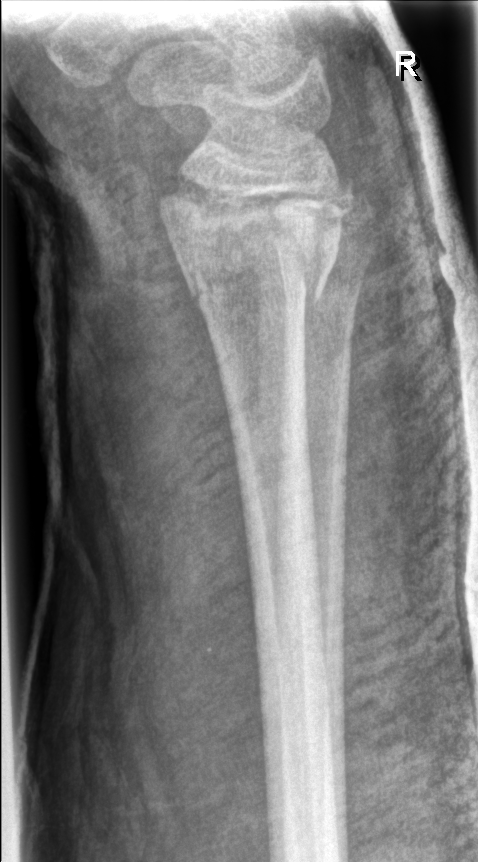

Lateral | R wrist plain film | cast in situ:
(boxes as x1,y1,x2,y2 (top-left / bottom-right, pixel units))
AO/OTA = 23r-M/3.1; 23u-E/7
bone fracture = 1 @ 180 234 336 313